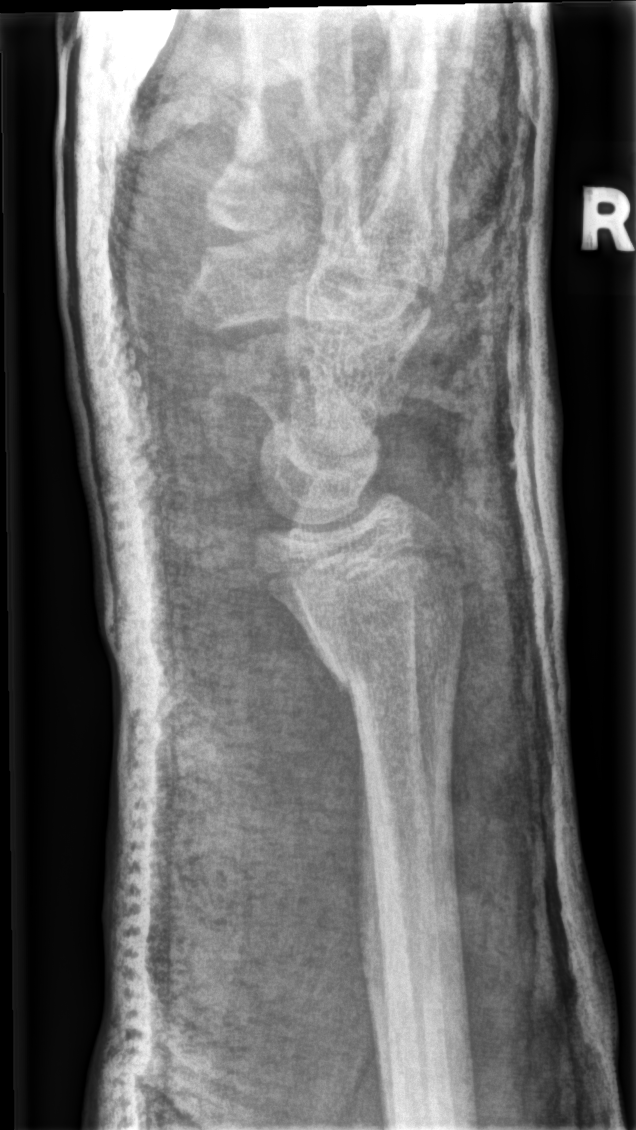

Lat projection · R plain radiograph of the wrist · pediatric patient (boy, age 16) · imaged through cast
FINDINGS — Fracture identified at <314,618>-<378,705>. Fracture classified AO/OTA 23r-M/3.1.